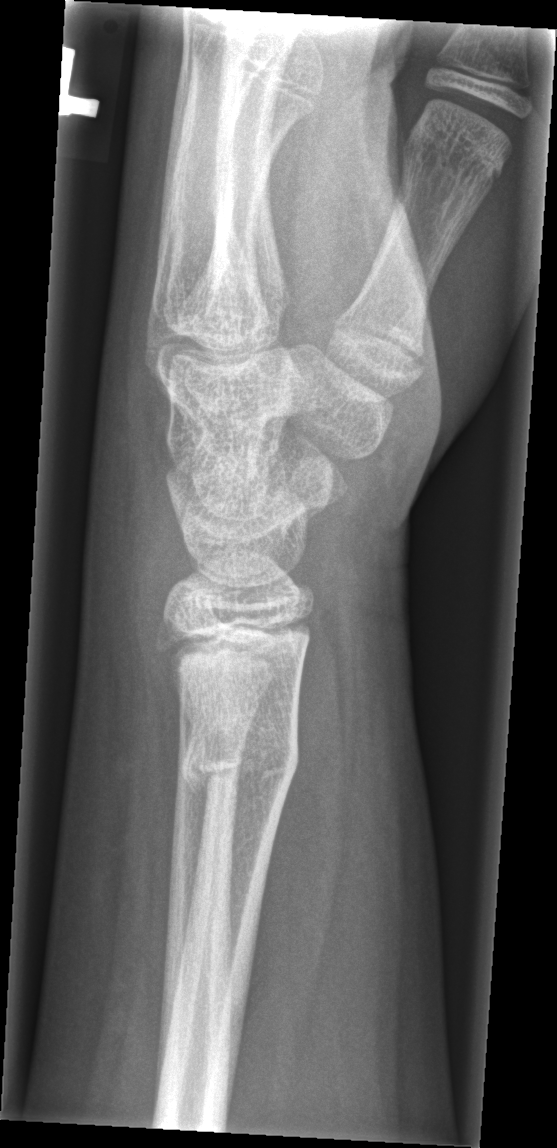

Lat projection · left wrist XR · 9.6y M · acquired on Siemens.
Findings: Soft-tissue swelling identified at (79, 398, 186, 703). AO code 23r-M/3.1; 23u-E/7. Pronator quadratus fat-pad sign — (223, 572, 349, 1125). Fracture — (175, 705, 303, 805).